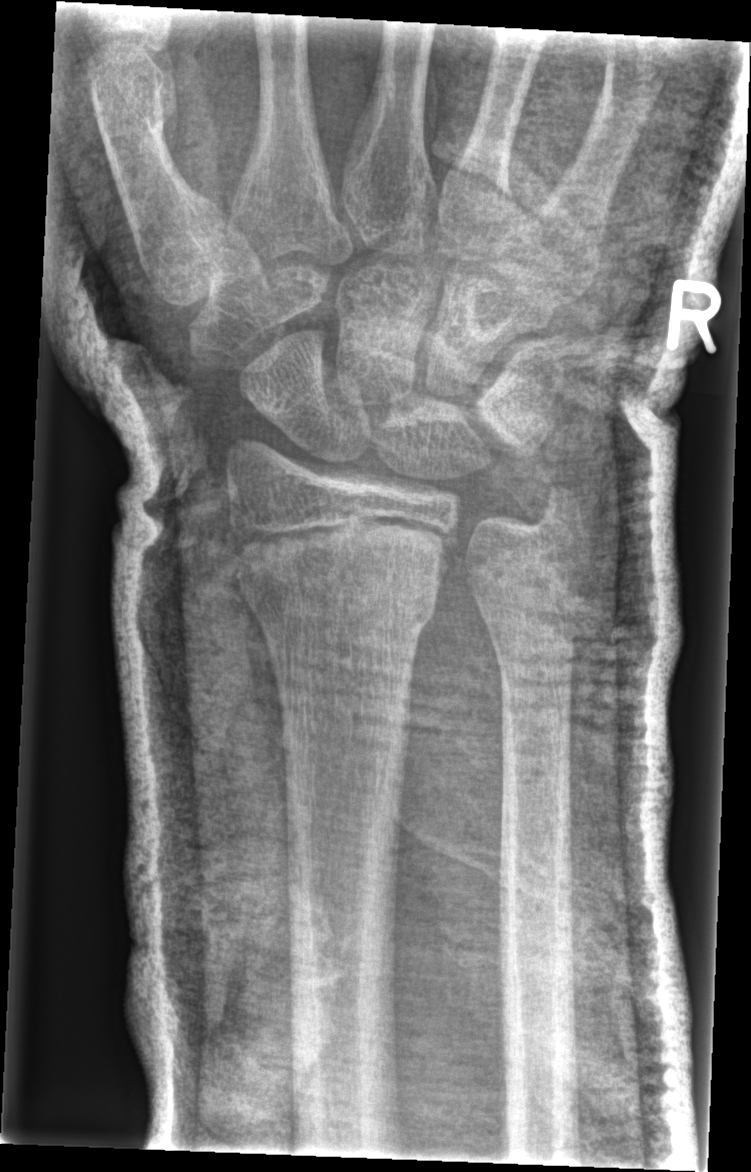 Rt wrist X-ray · AP projection · imaged through cast —
Fx — [234, 555, 444, 648]. AO/OTA classification: 23r-M/3.1; 23u-E/7.